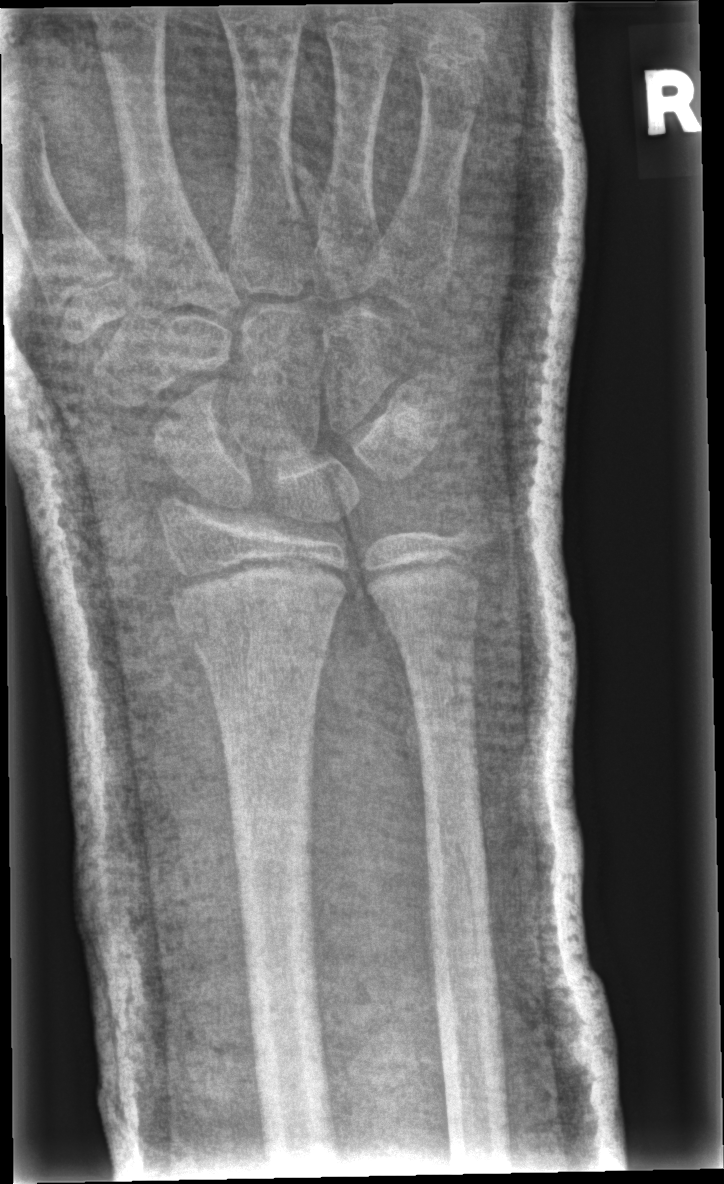
Rt plain radiograph of the wrist | AP projection:
Fx — [x1=173, y1=581, x2=347, y2=669].